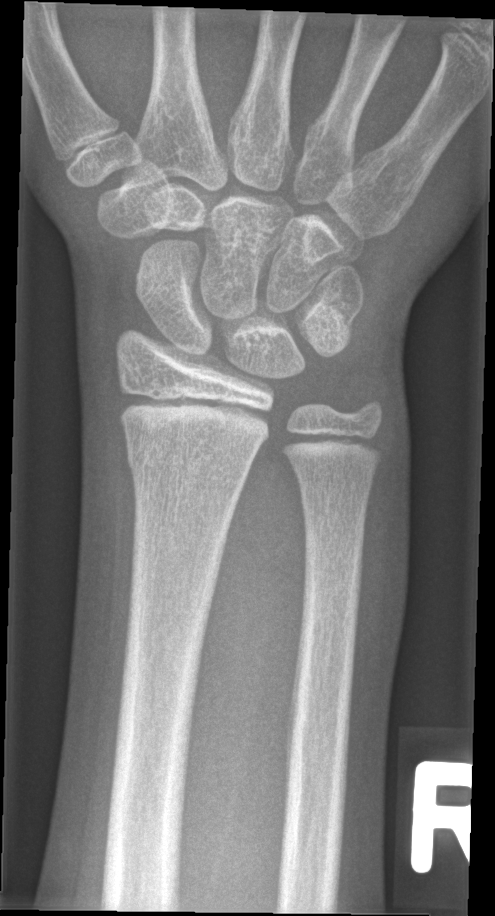

R wrist XR; frontal; presentation radiograph; 495 by 916 pixels —
(boxes as x1,y1,x2,y2 (top-left / bottom-right, pixel units))
Q: Any fracture seen?
A: Fracture identified at [x1=124, y1=436, x2=255, y2=491]
Q: What is the AO/OTA classification?
A: Fracture classified AO/OTA 23r-M/2.1